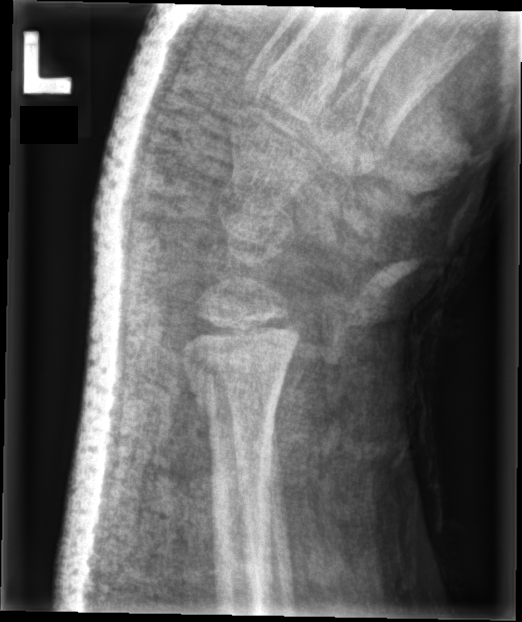
Lat projection, Lt wrist X-ray, 8.3-year-old female, in cast, 522 x 622 px.
One bone fracture at <178,321>-<300,423>.